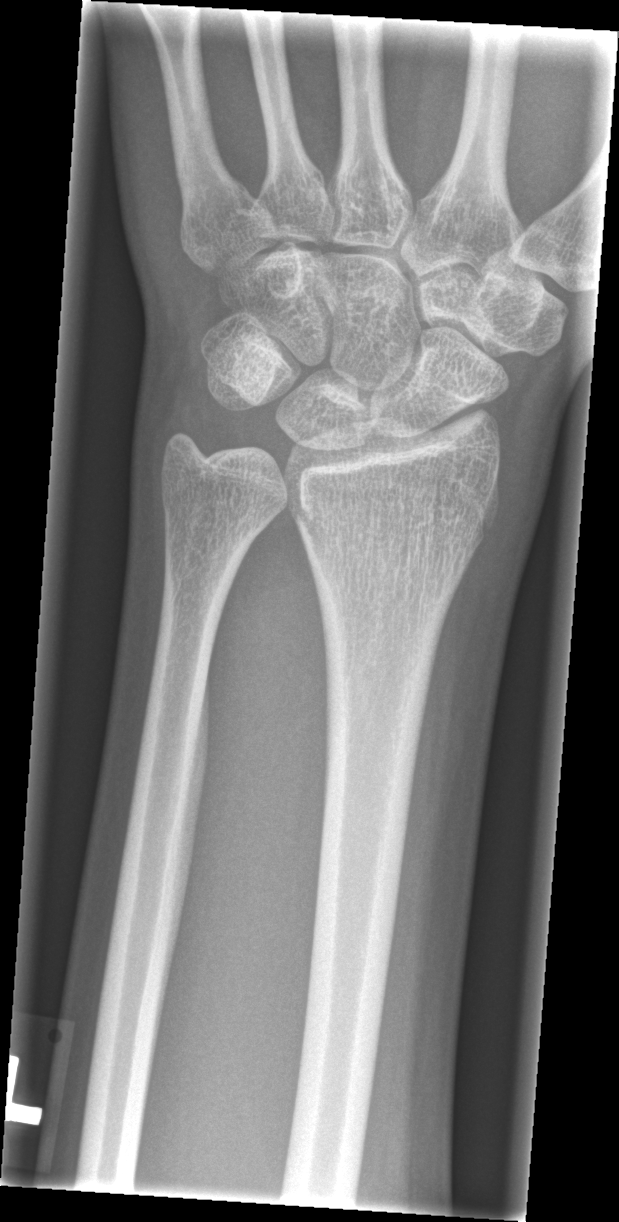 Posteroanterior projection; left wrist pediatric wrist radiograph; pediatric patient (girl, age 16.8); acquired on Siemens; 619 x 1222 px:
{"fracture": "none labeled"}